R pediatric wrist radiograph, lat, 13.8-year-old boy
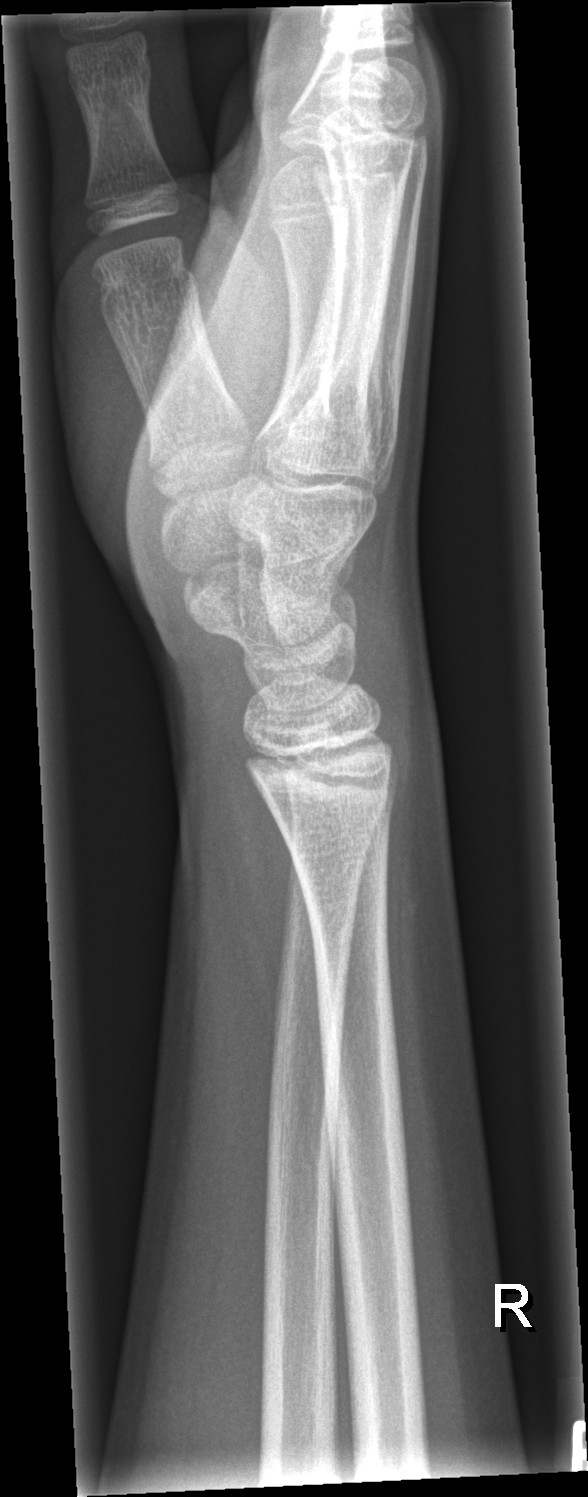 fracture: none labeled